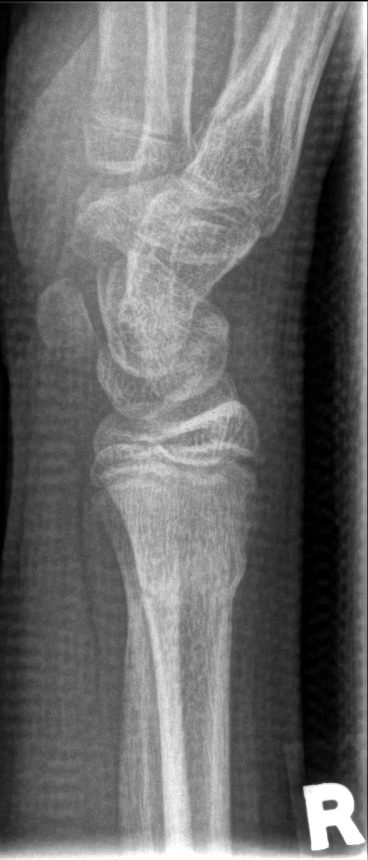

R plain radiograph of the wrist · lateral projection —
AO code 23r-M/2.1; 23u-E/3. Bone fracture — [x1=127, y1=519, x2=255, y2=616].